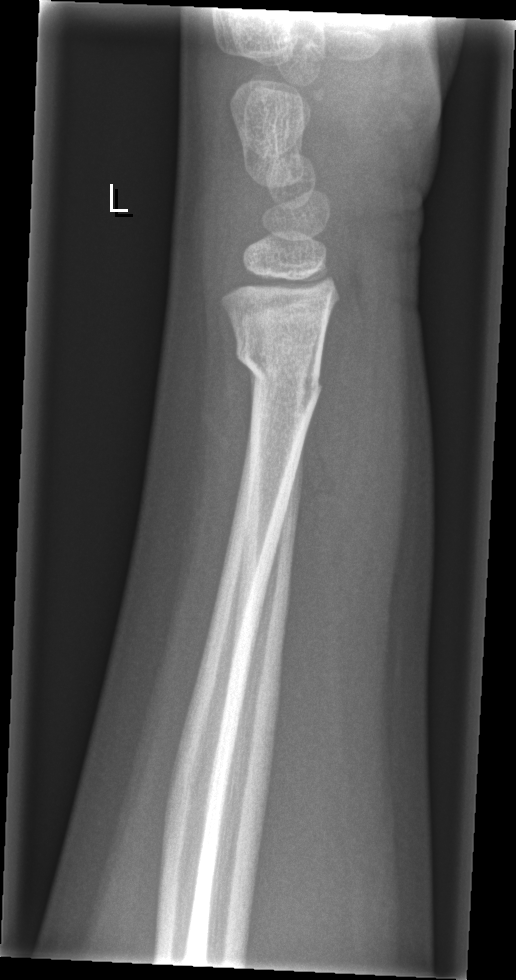

Left wrist radiograph; lat projection; 7.1-year-old male; initial study.
Fx: 1 @ (left=233, top=329, right=326, bottom=404)
pronator quadratus fat-pad sign: (left=287, top=234, right=380, bottom=626)
AO code: 23-M/3.1